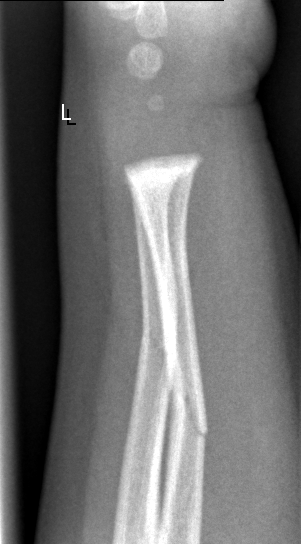

Lat projection, left wrist XR, 0.8y F —
* Two bone fractures at [x1=164, y1=362, x2=211, y2=447] [x1=137, y1=327, x2=179, y2=394].